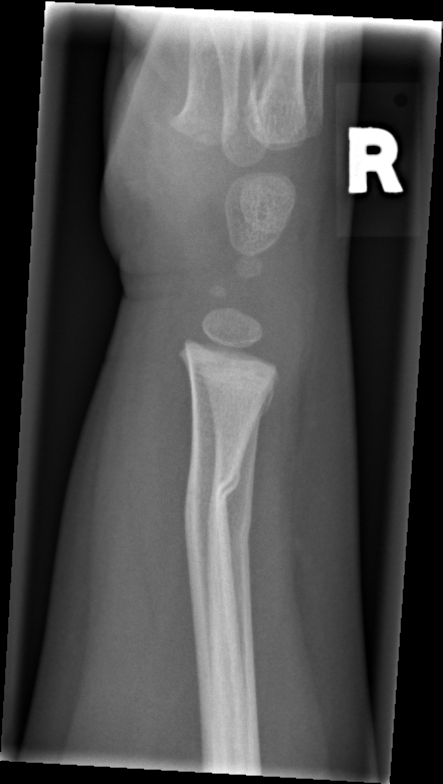

Lateral projection · right plain radiograph of the wrist · 3.4y M
Findings: Three fractures at [207, 381, 278, 434], [180, 458, 239, 519], [202, 509, 259, 567].